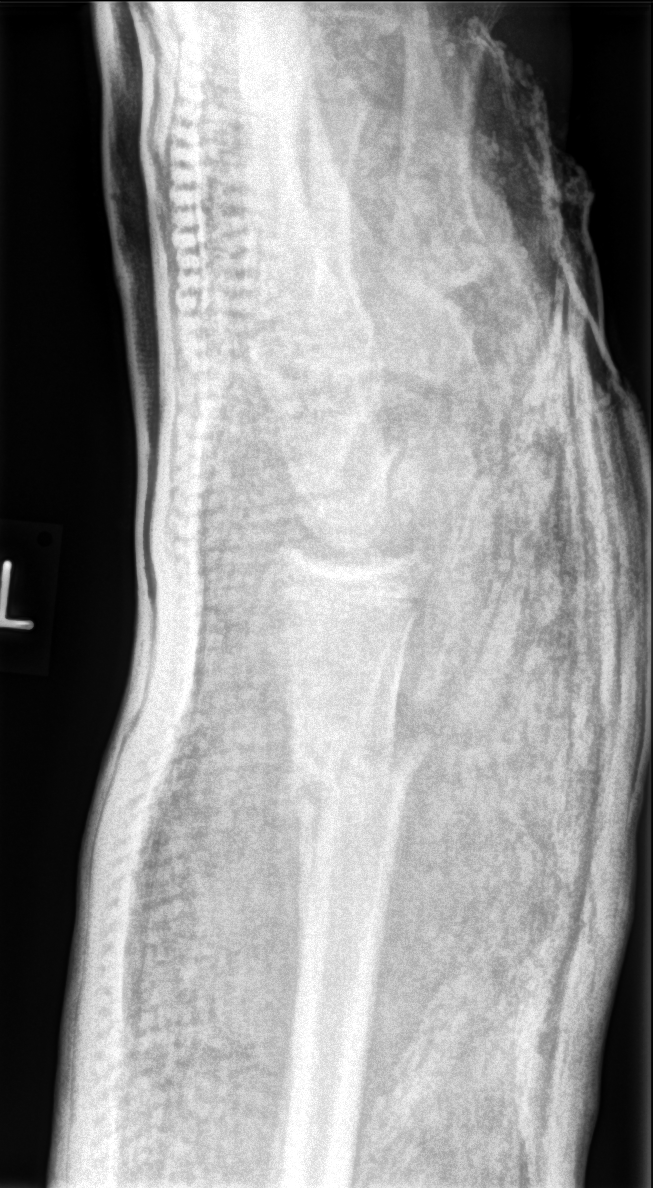

Left wrist plain film | lat projection | 13.3y M | in cast:
One bone fracture at bbox(279, 723, 432, 872).